PA/AP · Lt wrist XR · age 13.8 y, male · imaged through cast · 694 by 1116 pixels —

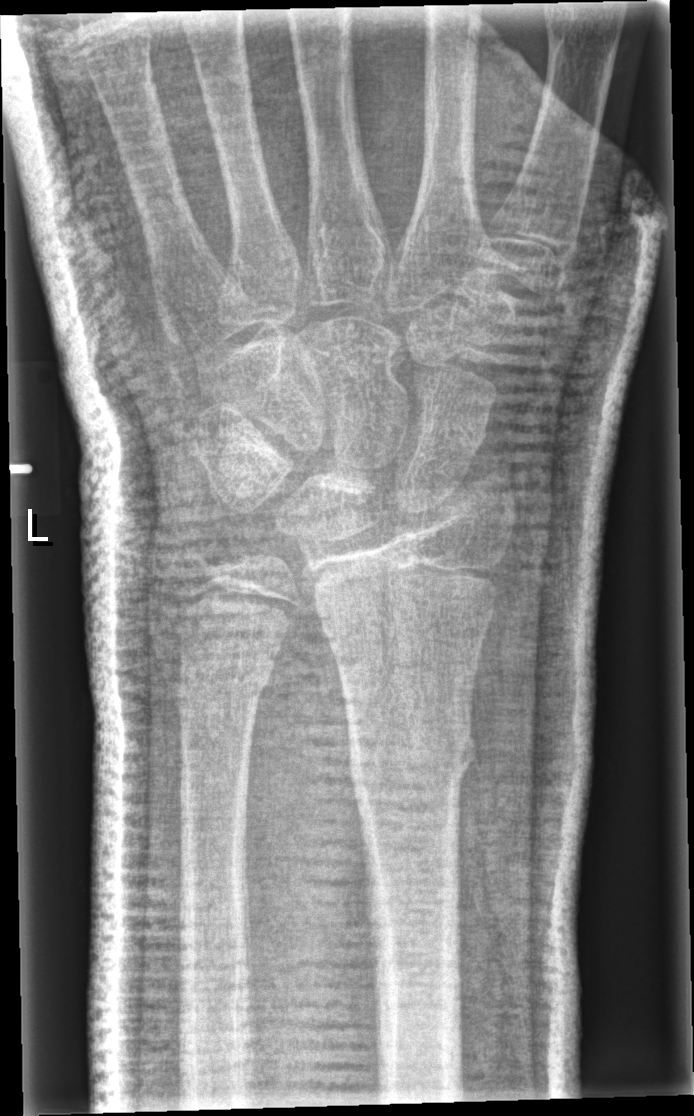
fracture: 2 @ 350,719,481,809
  174,664,274,716
ao: 23-M/2.1